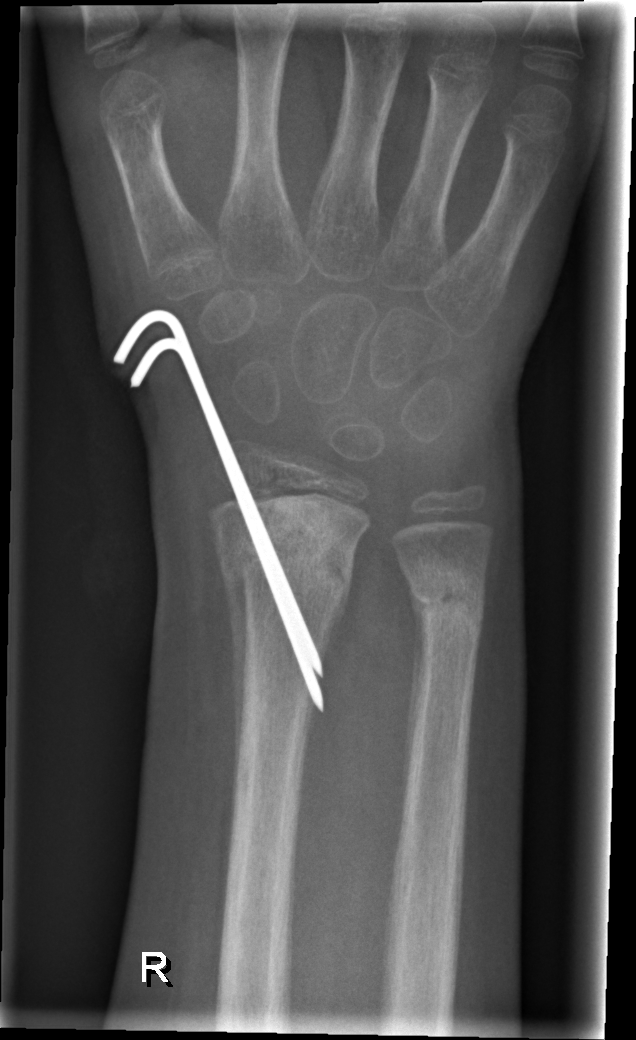
Right wrist X-ray | frontal projection:
- One metallic hardware at (left=114, top=310, right=324, bottom=713).
- AO/OTA classification: 23-M/3.1.
- Bone fracture: (left=210, top=489, right=367, bottom=629), (left=404, top=547, right=492, bottom=654).
- Periosteal new bone — (left=224, top=566, right=255, bottom=773) (left=405, top=585, right=426, bottom=811).
- Reduced bone mineral density.